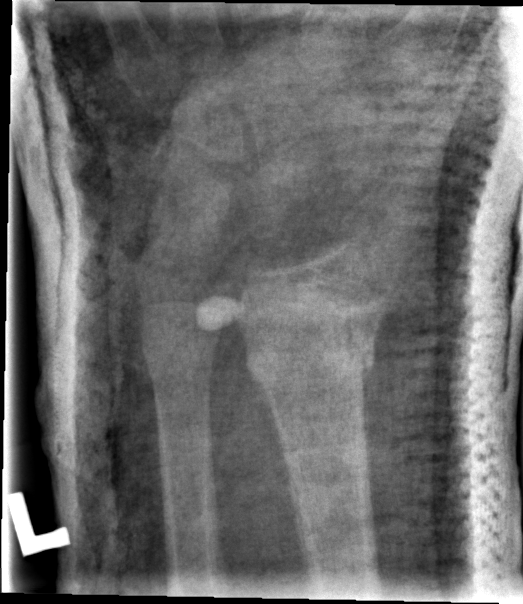
PA/AP view · L pediatric wrist radiograph · in cast · Siemens · image size 523x604:
AO code = 23-M/2.1
Fx = (left=241, top=330, right=381, bottom=388)